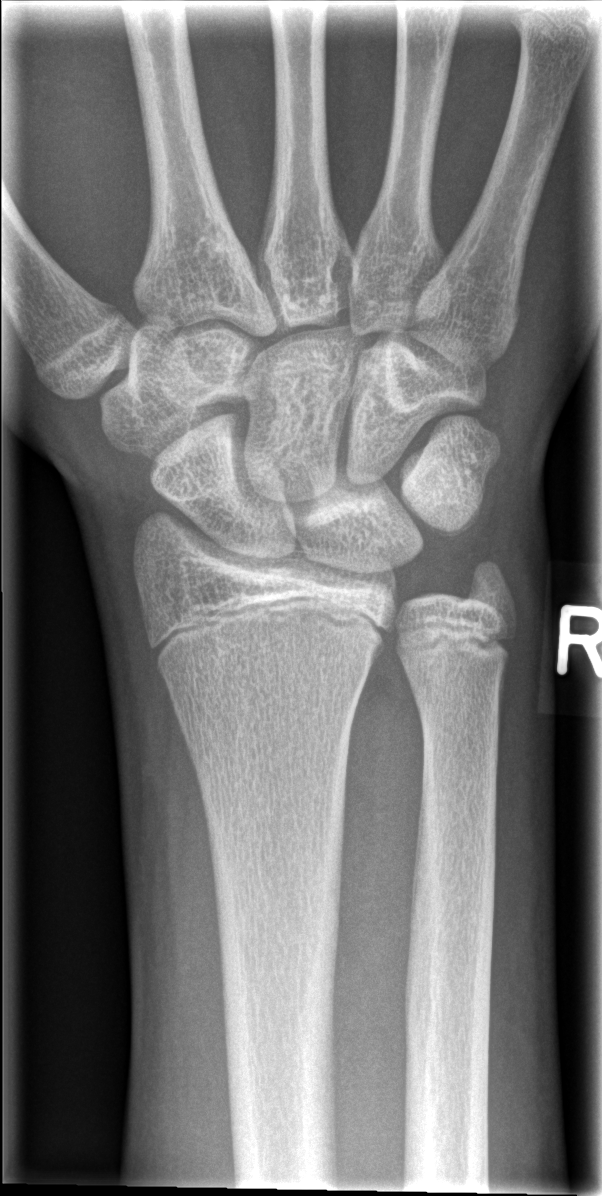 R plain radiograph of the wrist | posteroanterior projection —
Q: Any fracture seen?
A: No fracture annotation